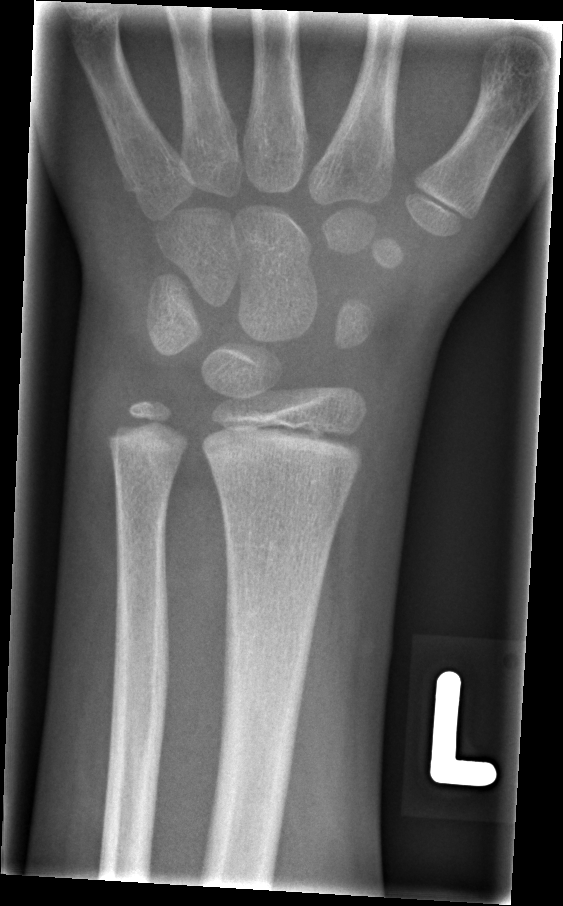 Frontal, left wrist radiograph, male, 8.3 yo, 563 by 906 pixels —
Fx: none.